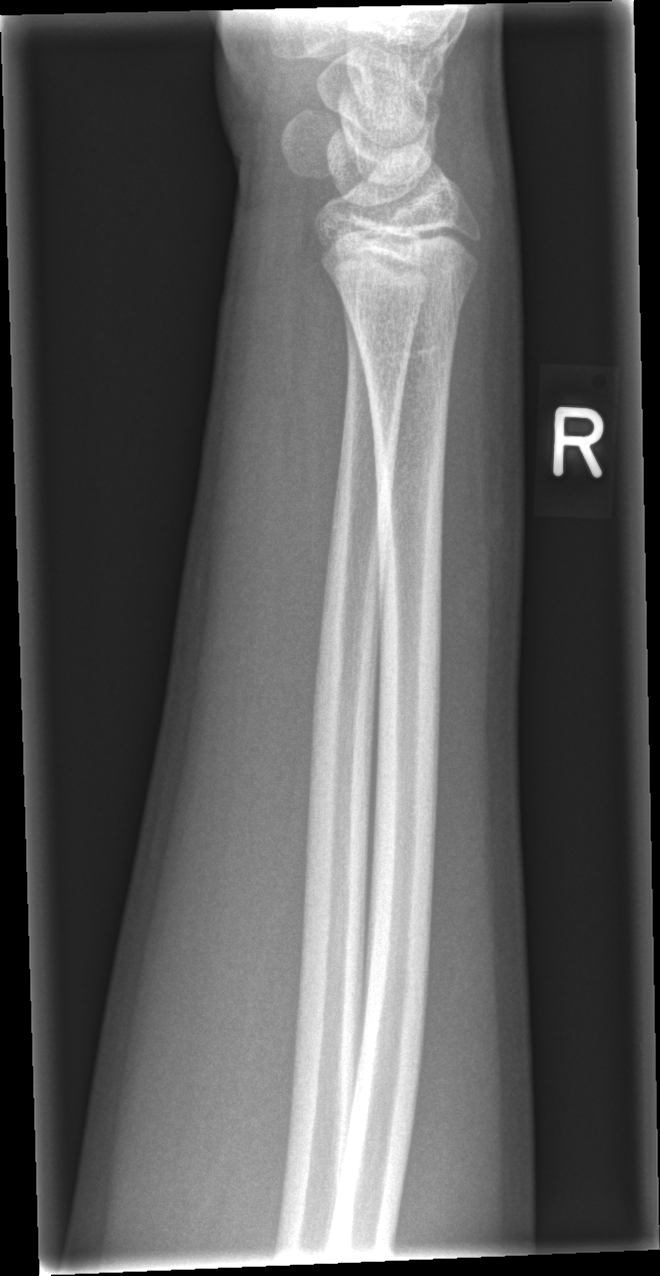

Lateral projection | right wrist plain film.
No fracture labeled.